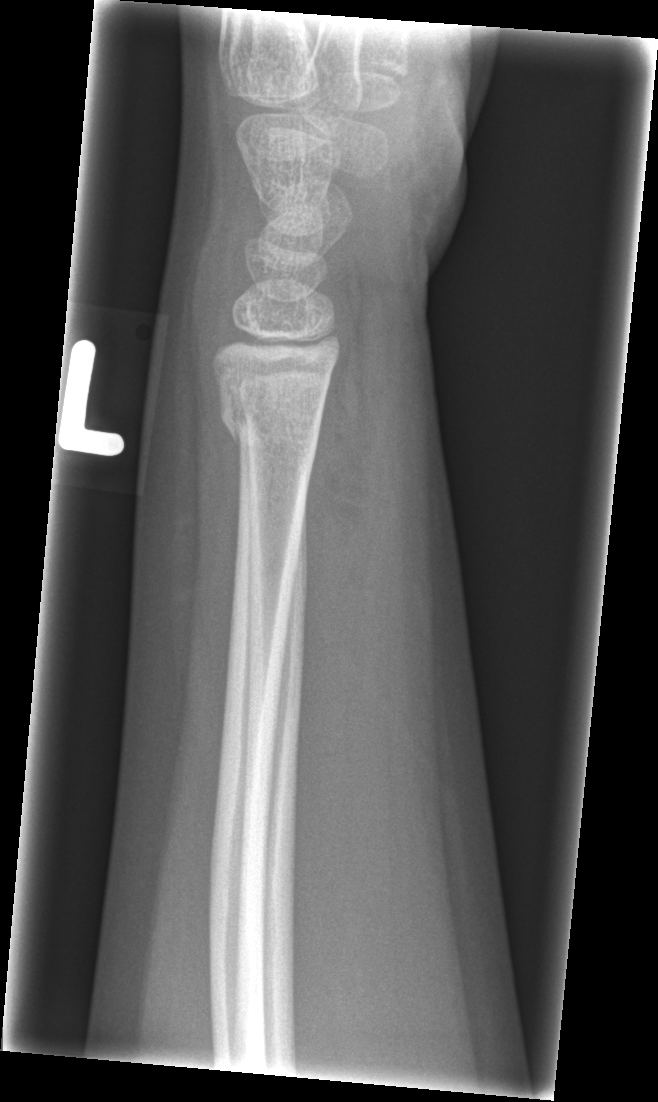

Lat projection | left wrist plain film | 94.8 mm image width.
(pixel coordinates, top-left origin, xyxy)
Fracture: 1 @ [x1=213, y1=375, x2=326, y2=461]
Pronator quadratus fat-pad sign: [x1=306, y1=338, x2=375, y2=733]
AO classification: 23-M/2.1